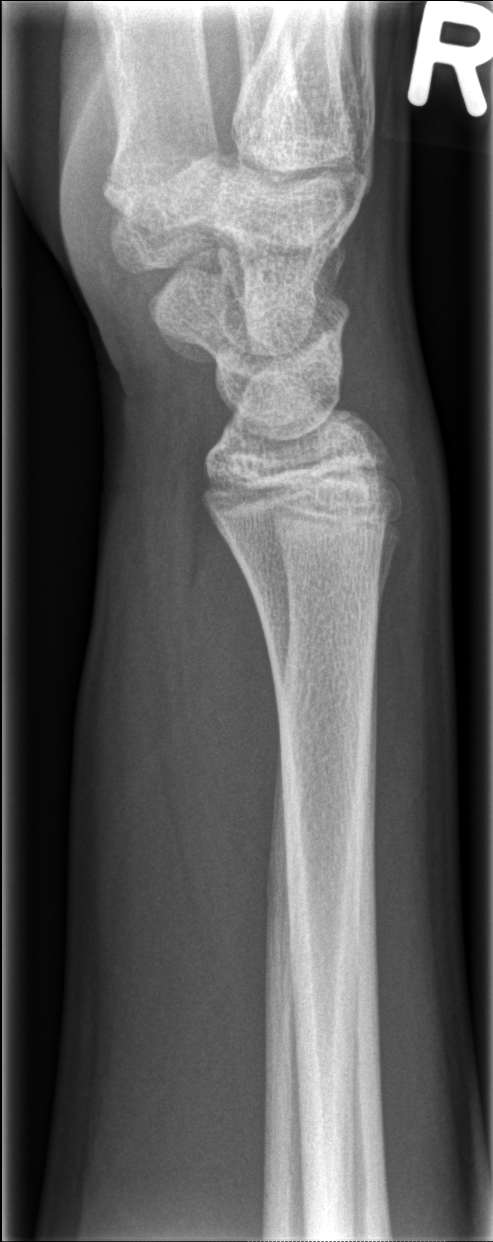
Lateral projection | Rt wrist radiograph | 13.9-year-old boy | index exam | detector: Siemens
Bone fracture = none labeled
Pronator sign = bbox(171, 517, 281, 881)